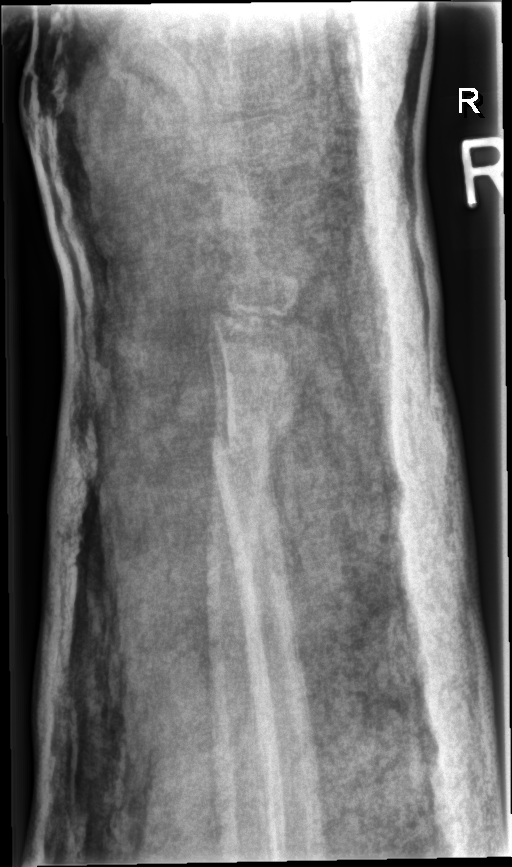 Right wrist X-ray · lat view · age 6.2 y, girl · follow-up · cast in situ · 512 x 867 px
(bounding boxes in image-pixel xyxy)
AO code = 23r-M/3.1
Bone fracture = 1 @ bbox(202, 401, 299, 475)